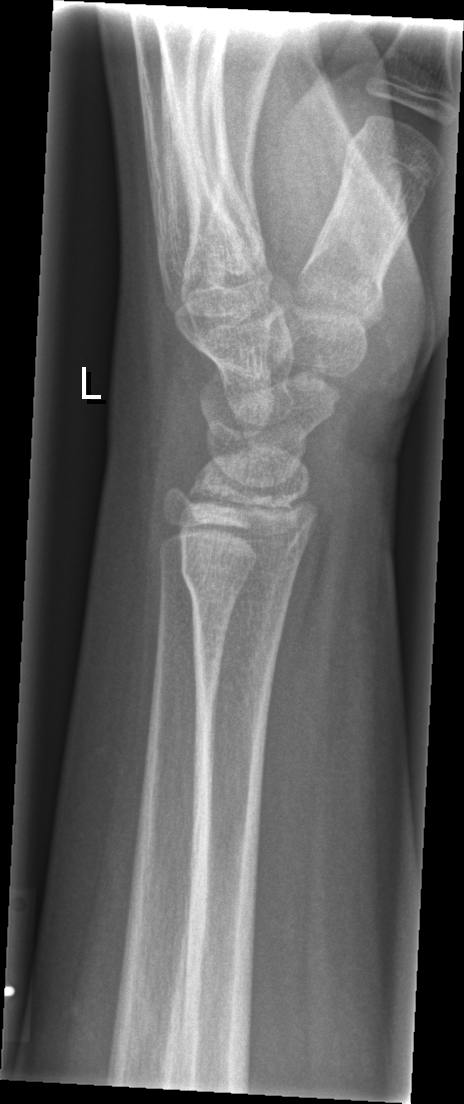 L pediatric wrist radiograph; lateral view; presentation radiograph
Coordinates are [x1, y1, x2, y2] in image pixels. AO code 23r-M/2.1. One Fx at 175 548 302 611.